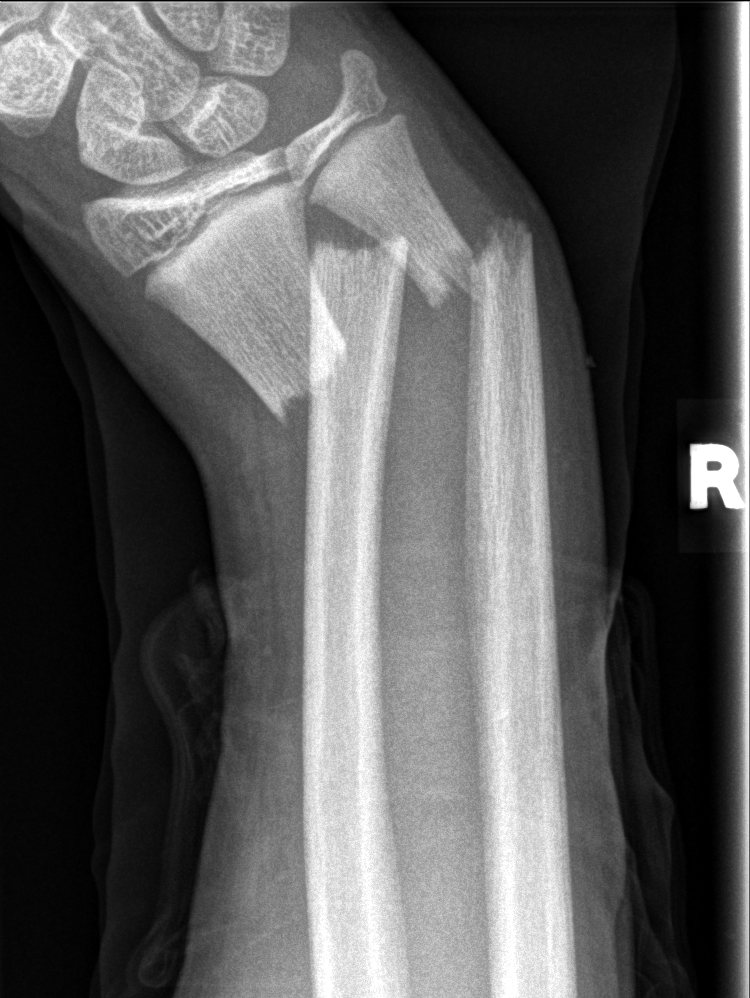 R wrist radiograph | AP projection | boy, 12.9 yo
Fracture: bbox(262, 222, 415, 439); bbox(420, 206, 538, 324).
AO code 23-M/3.1.